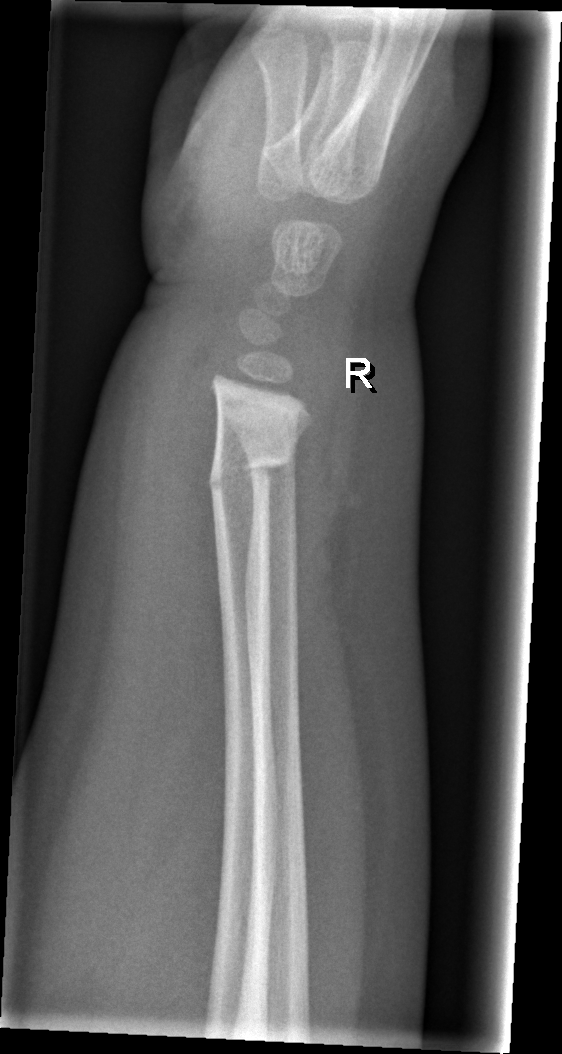
Lateral view; right wrist X-ray; index exam; image 80.9 mm wide:
One bone fracture at 204,441,299,496. AO/OTA classification: 23-M/3.1.